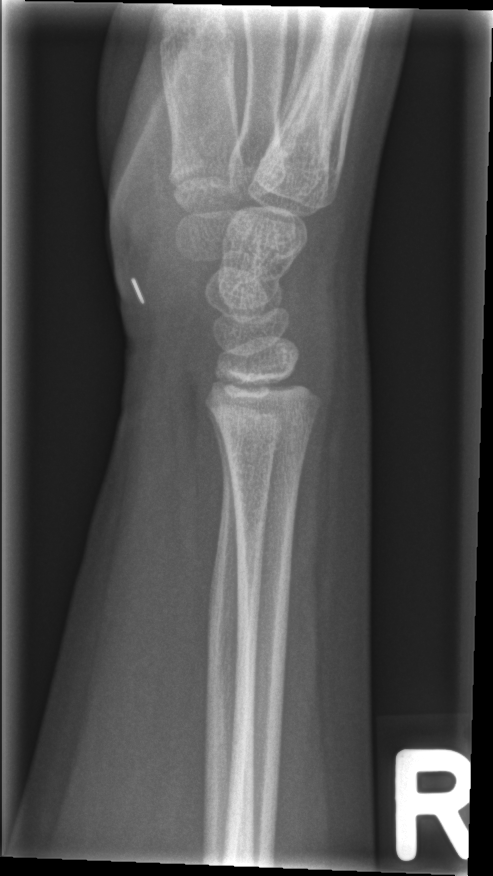

Right wrist X-ray; lat view; age 6.7 y, female; presentation radiograph
- Fx: none.
- One hardware at bbox(129, 277, 146, 306).